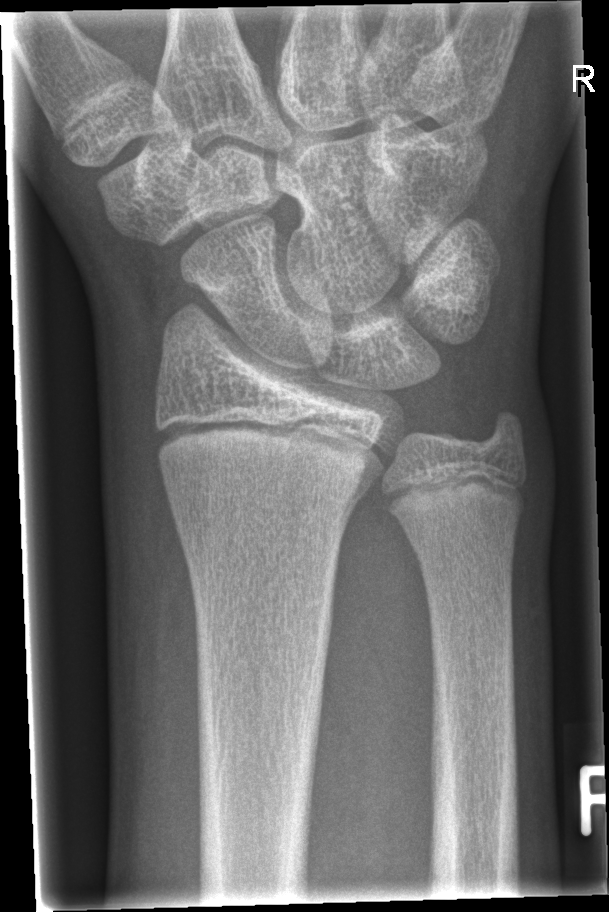

R wrist XR | AP view | age 13.5 y, male | presentation radiograph | 609 x 912 px.
Q: Any fracture seen?
A: No fracture annotation